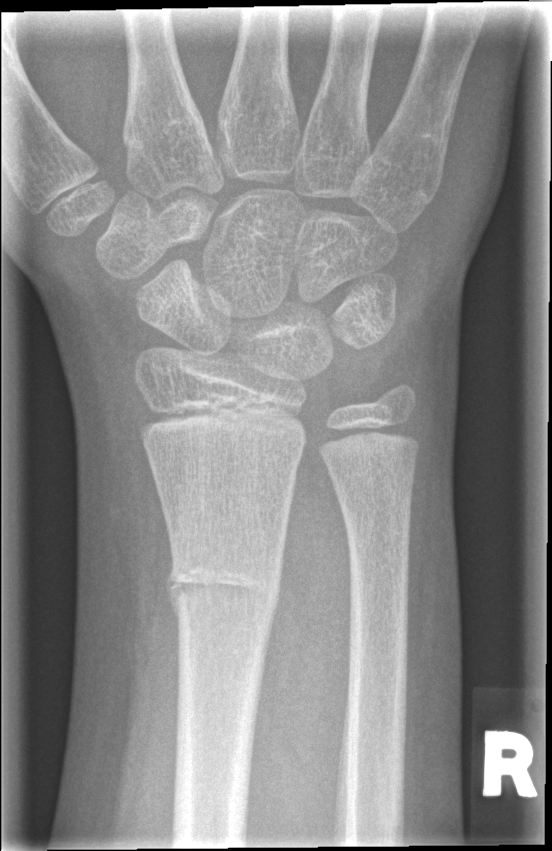 Posteroanterior projection · R wrist X-ray · image 79.5 mm wide —
{
  "fracture": "1 @ (left=161, top=535, right=285, bottom=635)",
  "ao": "23r-M/2.1"
}